Lateral | left wrist radiograph | 17.2y F | acquired on Siemens 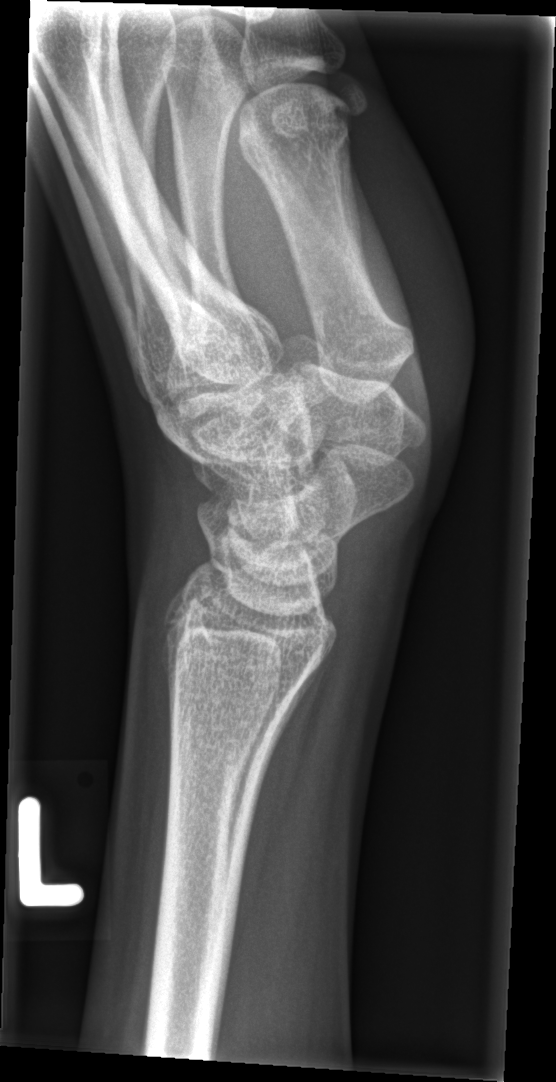 Q: Any fracture seen?
A: No fracture labeled